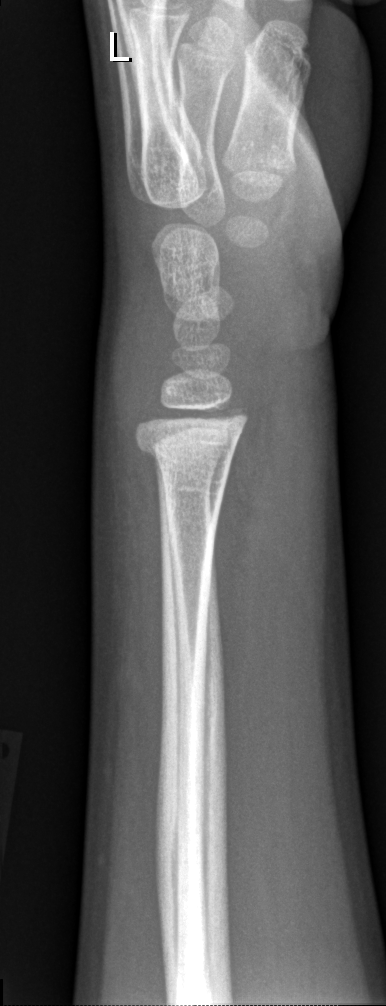

Left plain radiograph of the wrist; lat; age 5.8 y, male.
Findings: (coordinates are [x1, y1, x2, y2] in image pixels) One Fx at <131,426>-<241,483>.